PA/AP projection · right wrist plain film · age 10.1 y, female · index exam · 464 by 906 pixels. 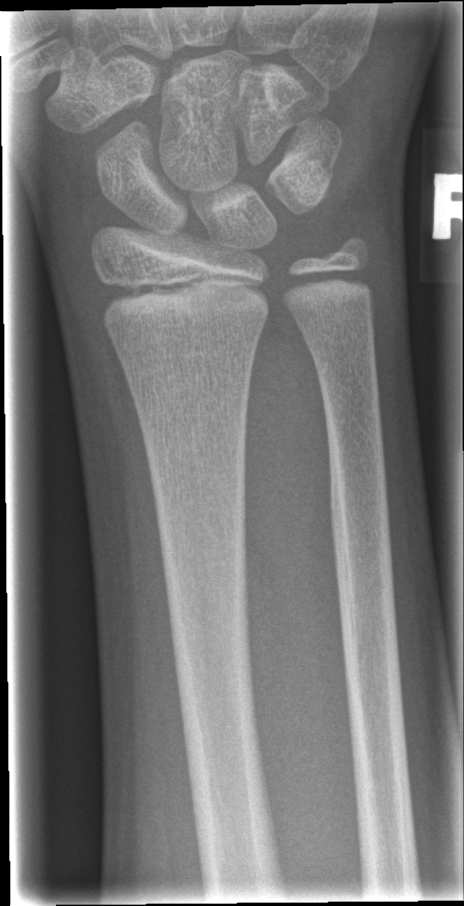 Q: Any fracture seen?
A: Fx: none